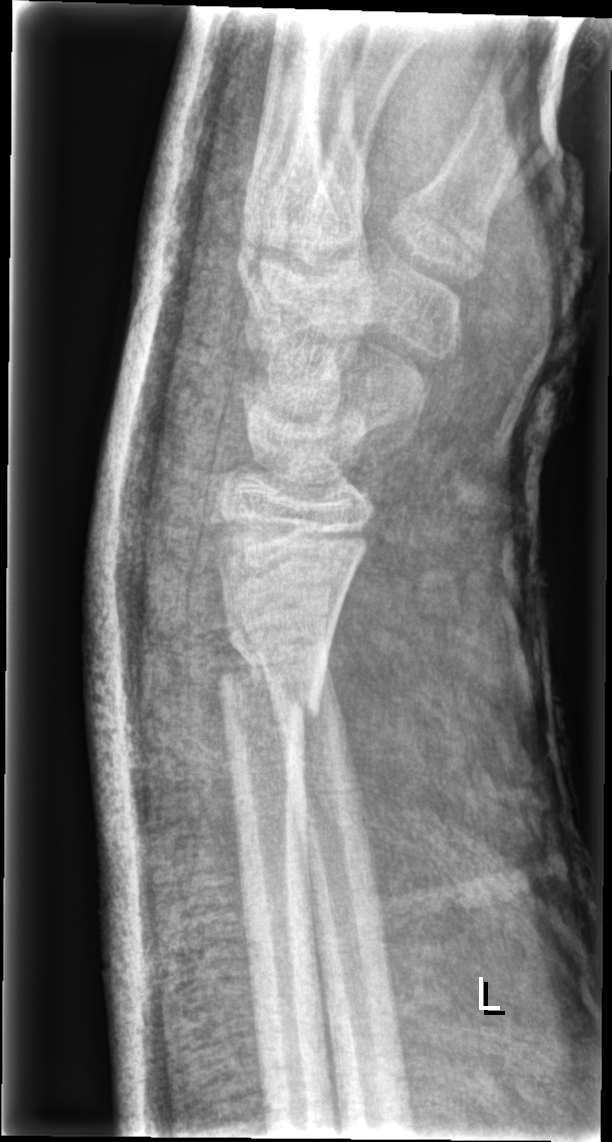

Lt wrist plain film, lateral view, cast present.
AO code 23r-M/3.1; 23u-E/7. Fx: (209, 652, 326, 723).